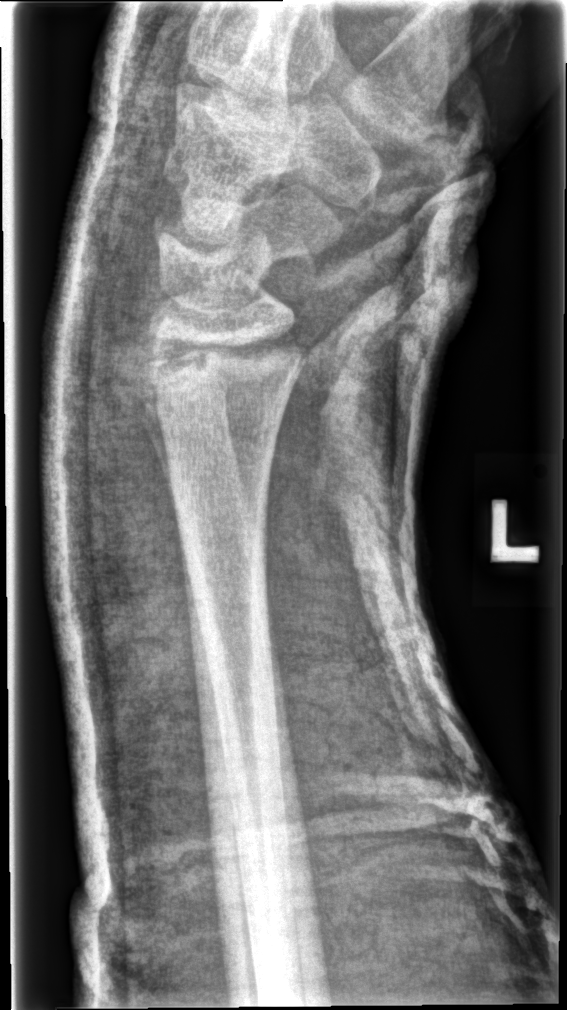

Left wrist XR; lat view; 13.3y F; acquired on Siemens —
Findings: Fracture identified at 141,322,309,407. Fracture classified AO/OTA 23r-E/2.1; 23u-E/7.